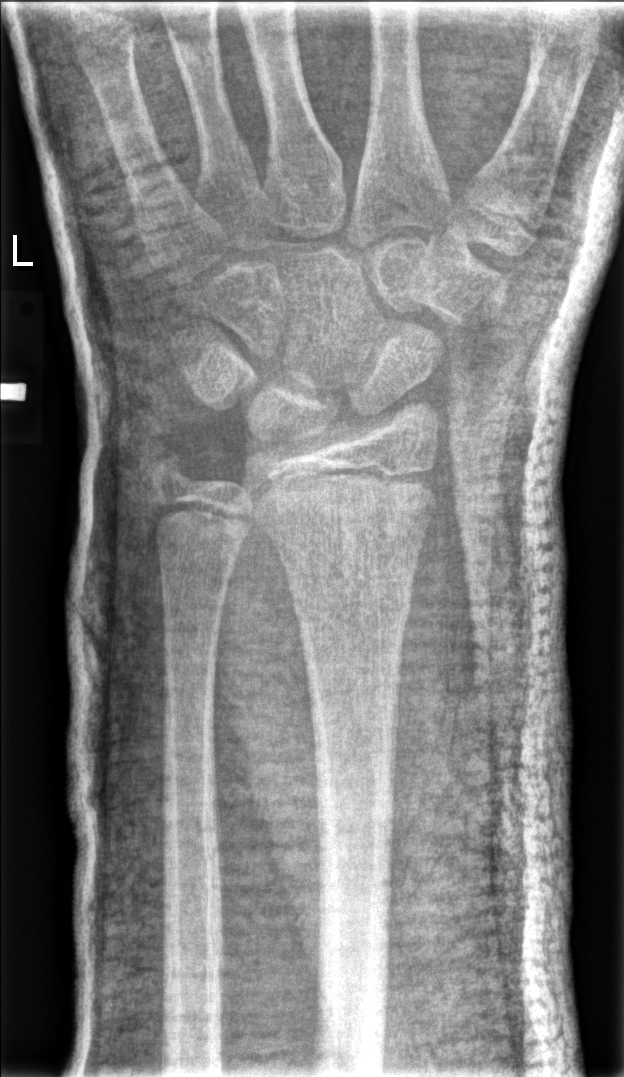
PA/AP view | Lt wrist plain film | 13y M | subsequent exam:
* Bounding boxes in image-pixel xyxy.
* Fx — 286 571 415 633
  140 442 201 499.